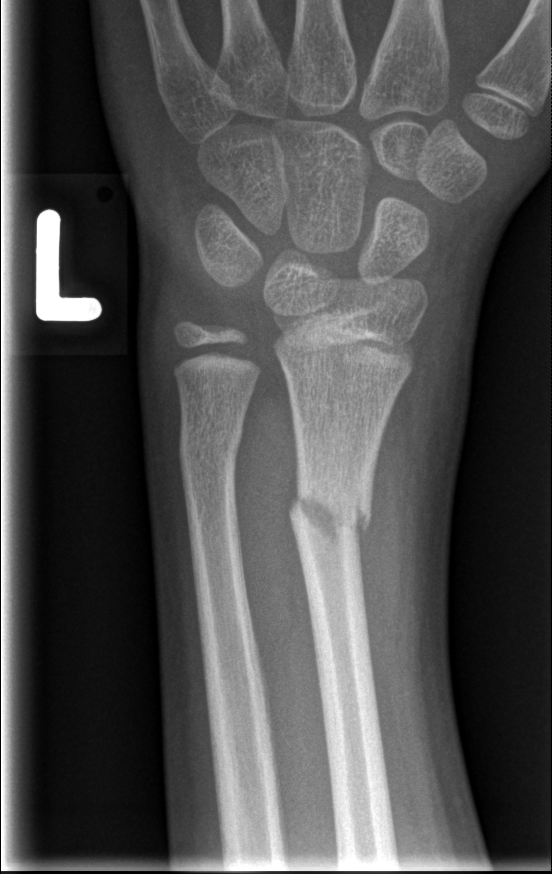

Lt wrist X-ray, frontal, 79.5 mm image width.
{"fracture": "(left=285, top=476, right=374, bottom=549); (left=175, top=422, right=247, bottom=473)"}